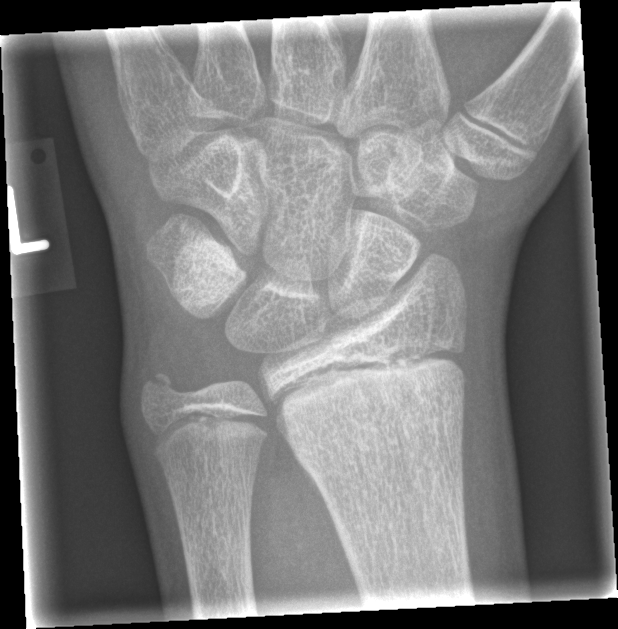
Left wrist plain film, PA view, acquired on Siemens, 618x629:
Coordinates are [x1, y1, x2, y2] in image pixels. Fracture classified AO/OTA 23r-M/2.1; 23u-E/7. One bone fracture at [129, 356, 206, 435].